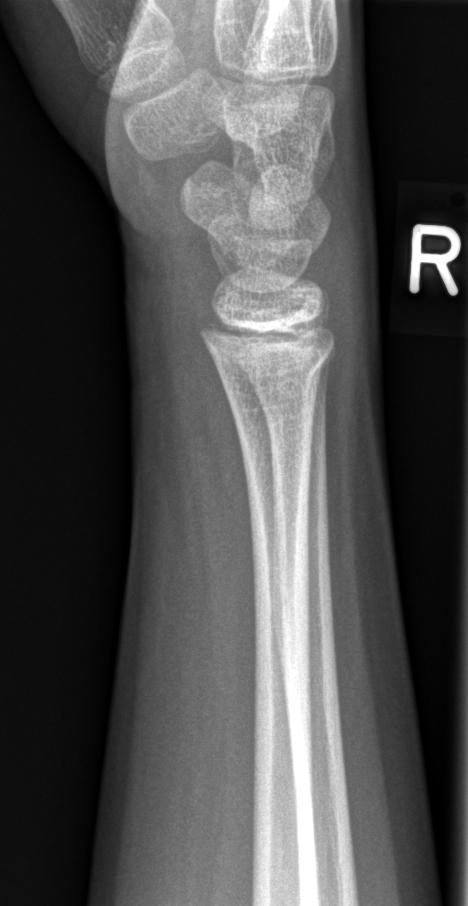

Lateral | right wrist plain film | age 9.4 y, female | presentation radiograph | Siemens | image 67.4 mm wide
One fracture at 217 346 336 404.
AO/OTA classification: 23r-M/2.1.